Lateral projection · Rt wrist X-ray · 3.5y M · detector: Siemens · 628 by 762 pixels. 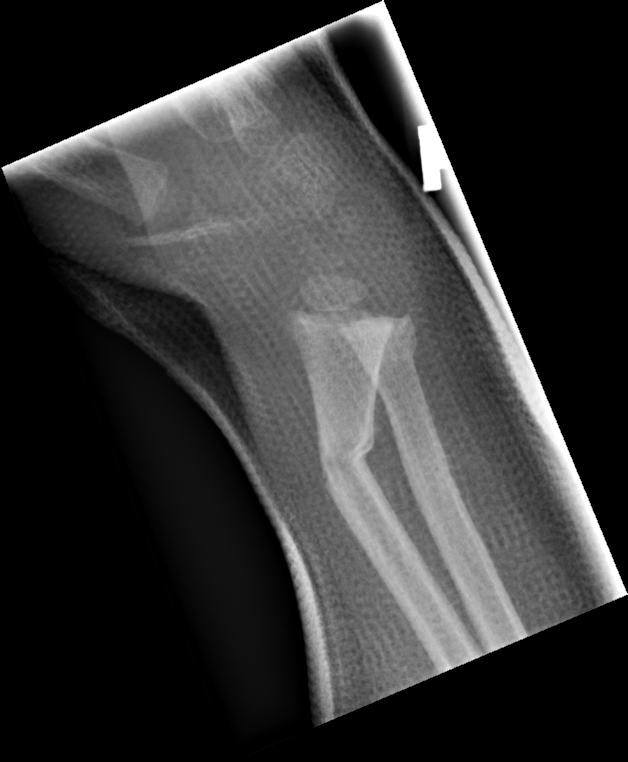

AO code = 23r-M/3.1; 23u-M/2.1
Fx = 2 @ (left=316, top=420, right=378, bottom=501); (left=357, top=329, right=423, bottom=377)